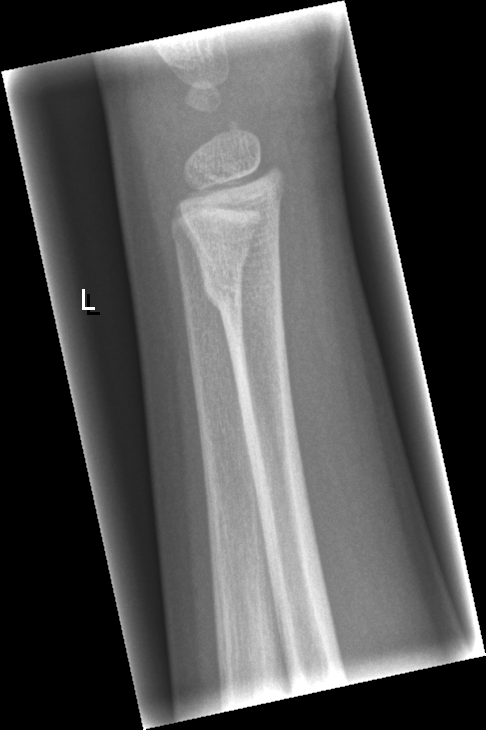

L plain radiograph of the wrist | lateral | age 6.1 y, boy.
• Fracture identified at [169, 234, 254, 292]; [198, 260, 285, 315].